Right wrist plain radiograph of the wrist, PA/AP, 12.4y M, cast in situ:

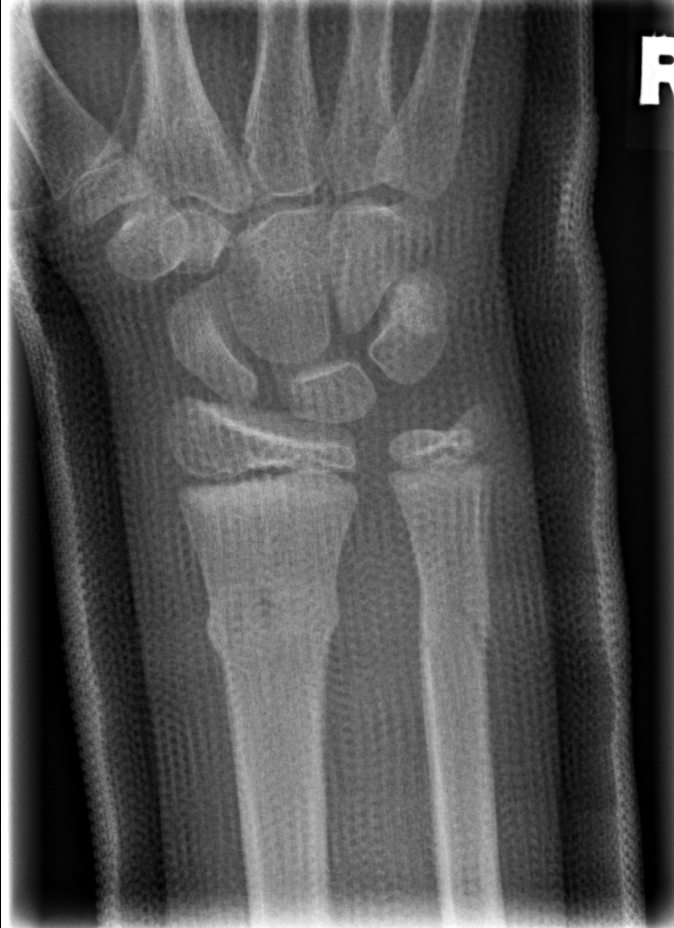
* Coordinates are [x1, y1, x2, y2] in image pixels.
* Bone fractures — bbox(201, 577, 343, 661), bbox(414, 595, 496, 664).